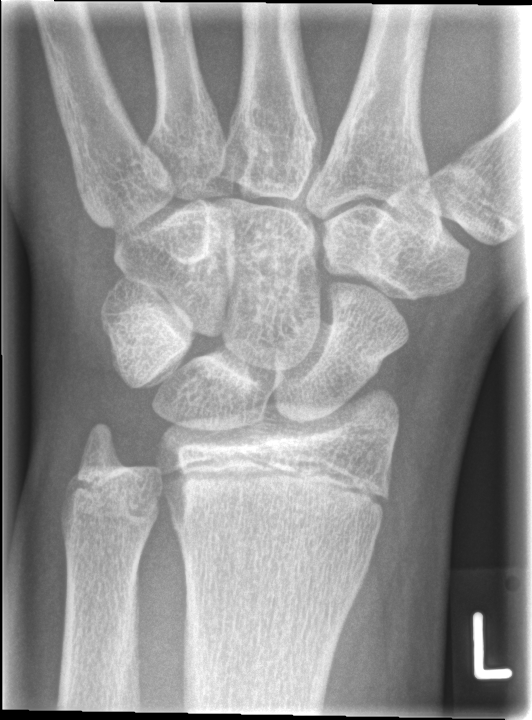

Frontal view | Lt wrist plain film | age 11.9 y, female | 532 by 720 pixels:
{
  "fracture": "none labeled"
}